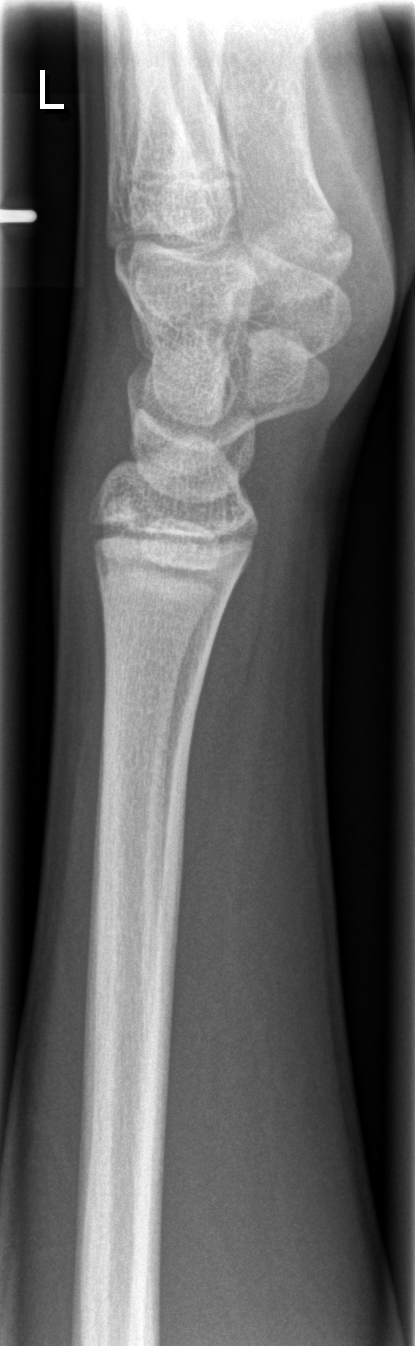 Left wrist pediatric wrist radiograph, lat projection:
No fracture annotation.